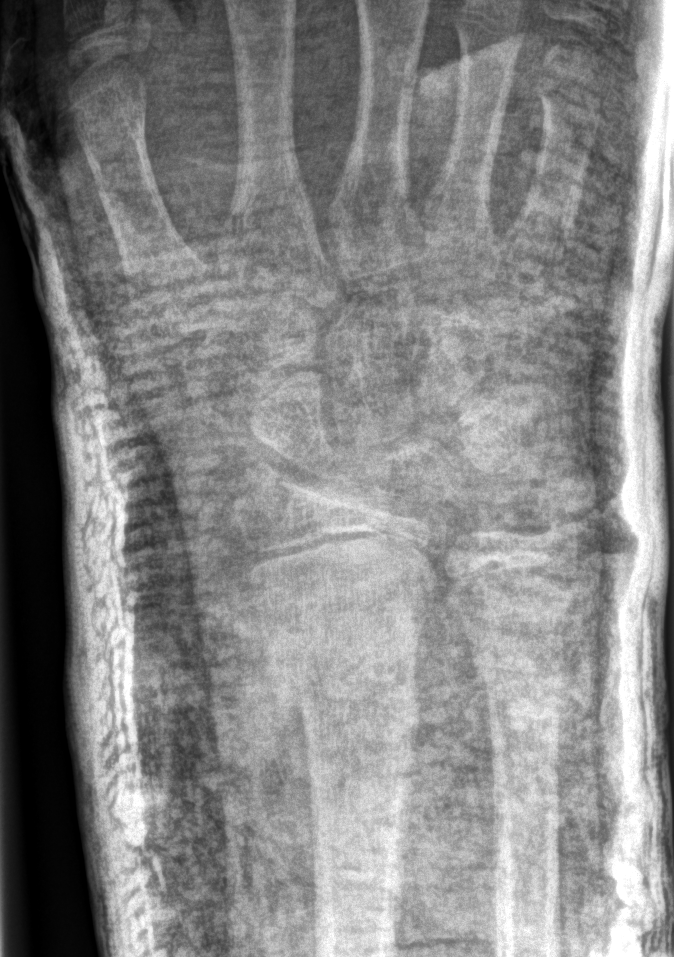

Posteroanterior view | R plain radiograph of the wrist.
(boxes as x1,y1,x2,y2 (top-left / bottom-right, pixel units))
AO/OTA = 23-M/3.1
Bone fracture = 1 @ [x1=263, y1=635, x2=423, y2=717]